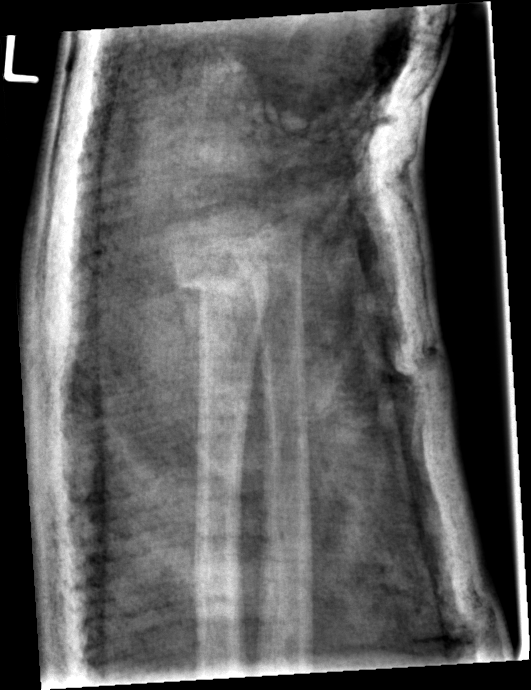
L wrist radiograph | lat projection | 3.2y M | cast present | image size 531x690:
FINDINGS: (bounding boxes in image-pixel xyxy) Fracture classified AO/OTA 23r-M/3.1; 23u-M/2.1. Periosteal new bone — 167 253 202 424. Fracture: 171 261 273 325.